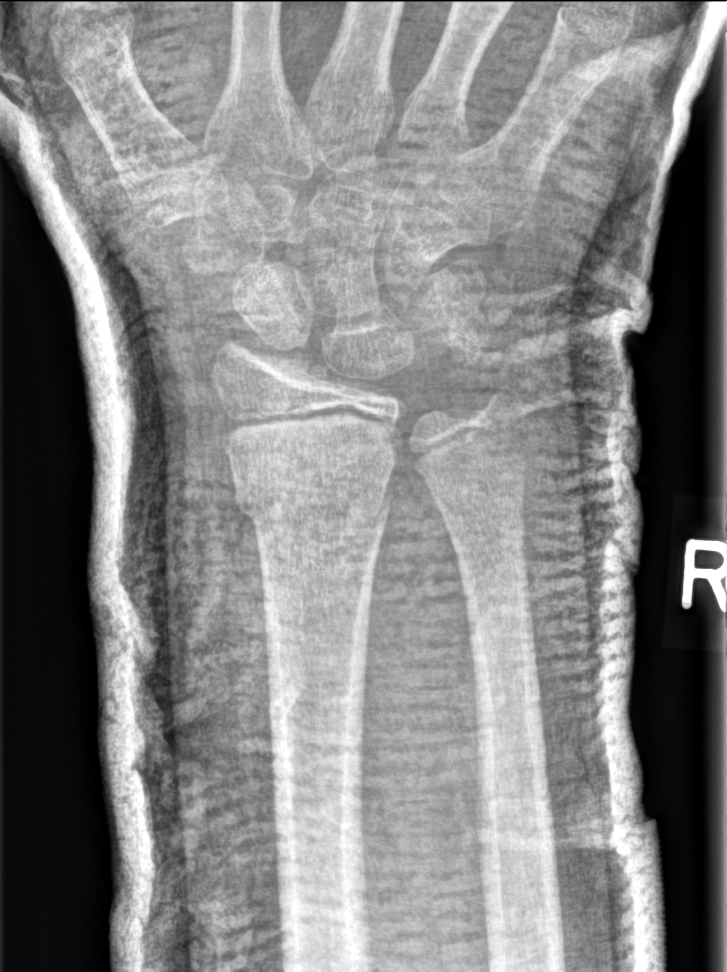
Right wrist XR, AP projection, cast present:
Bounding boxes in image-pixel xyxy.
AO/OTA classification: 23r-M/3.1; 23u-E/7.
Bone fracture identified at 230 462 396 551.